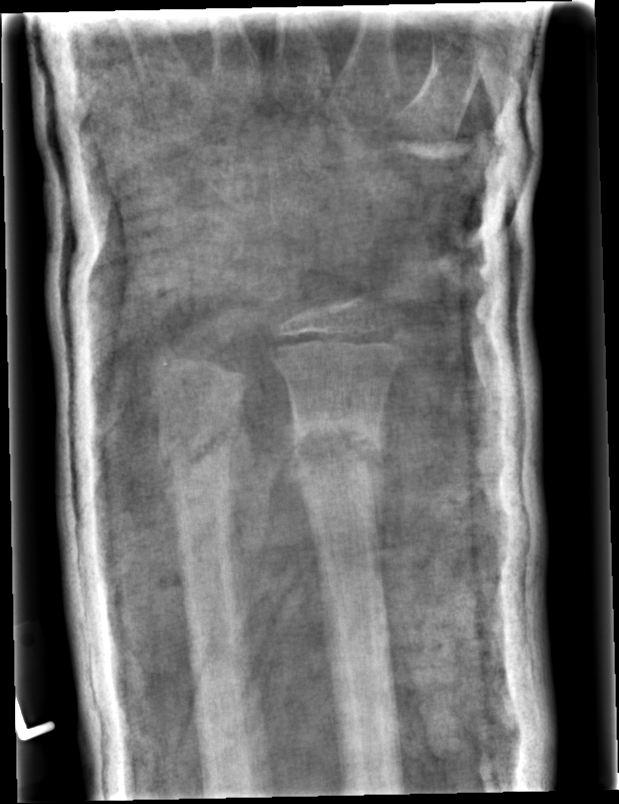 Frontal projection | L wrist plain film | 6.2y M | cast present.
Fractures — 287,411,387,486
  156,420,241,470.
Fracture classified AO/OTA 23-M/3.1.